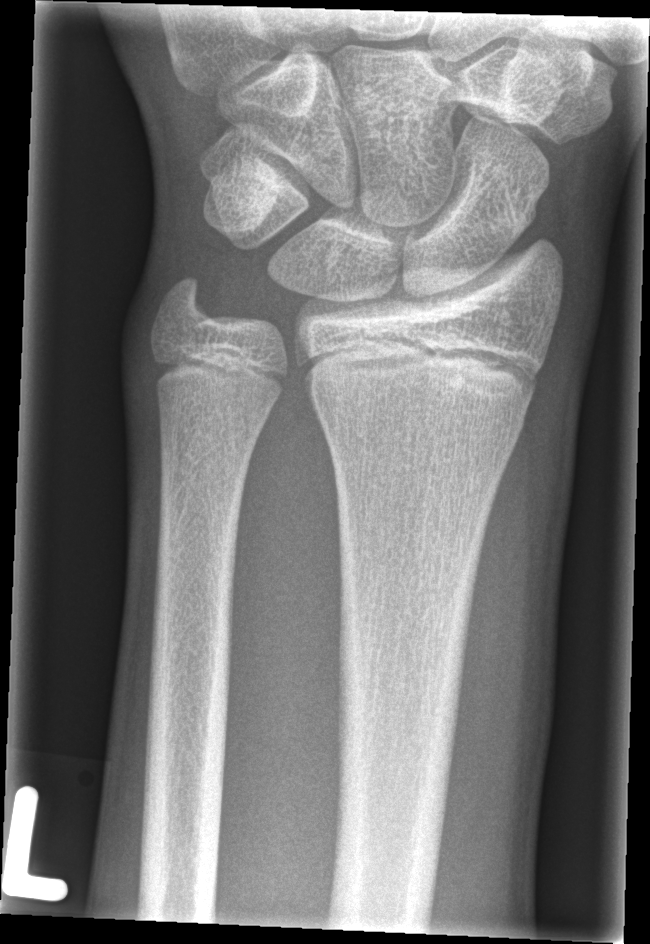 Left wrist plain film, PA view, 13.6-year-old male, presentation radiograph, Siemens —
FINDINGS: Fracture: none labeled.